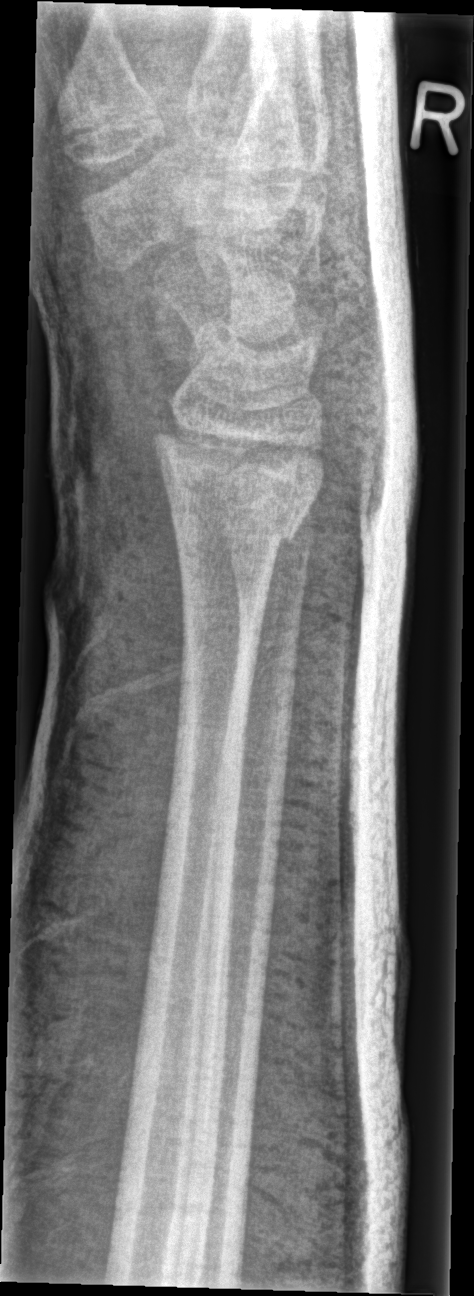
Right plain radiograph of the wrist, lat view, in cast, 68.3 mm image width, image size 474x1296.
{"fracture": "1 @ [167, 492, 310, 561]"}